Lateral · L plain radiograph of the wrist · girl, 2.5 yo · presentation radiograph:

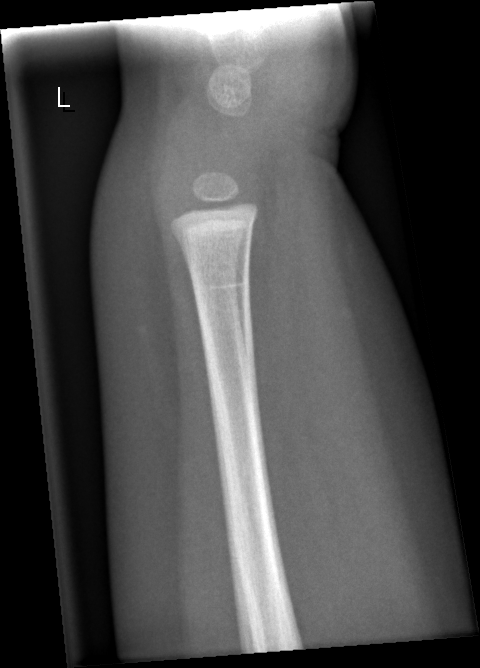
{
  "fracture": "none labeled"
}